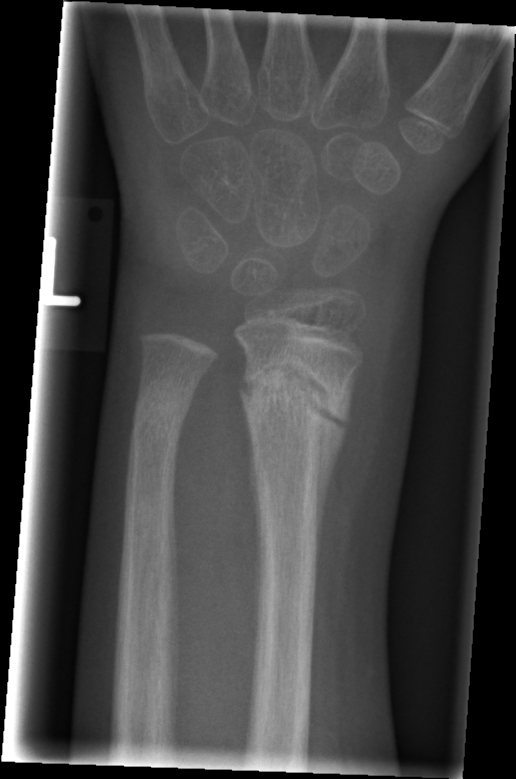 PA | left wrist plain film | girl, 5.3 yo:
Osteopenia.
Fractures — 235 346 351 448 | 126 388 193 457.
Periosteal new bone — 316 360 360 568.
AO/OTA classification: 23-M/3.1.